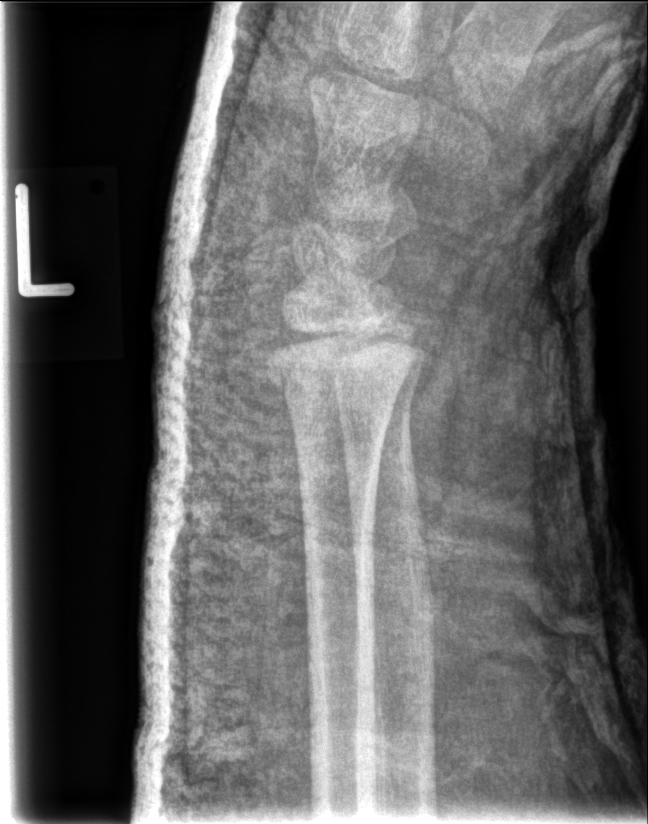 Lateral projection, Lt wrist radiograph, 9.7-year-old male, in cast, 93.3 mm image width.
Fx — (left=261, top=324, right=417, bottom=399).